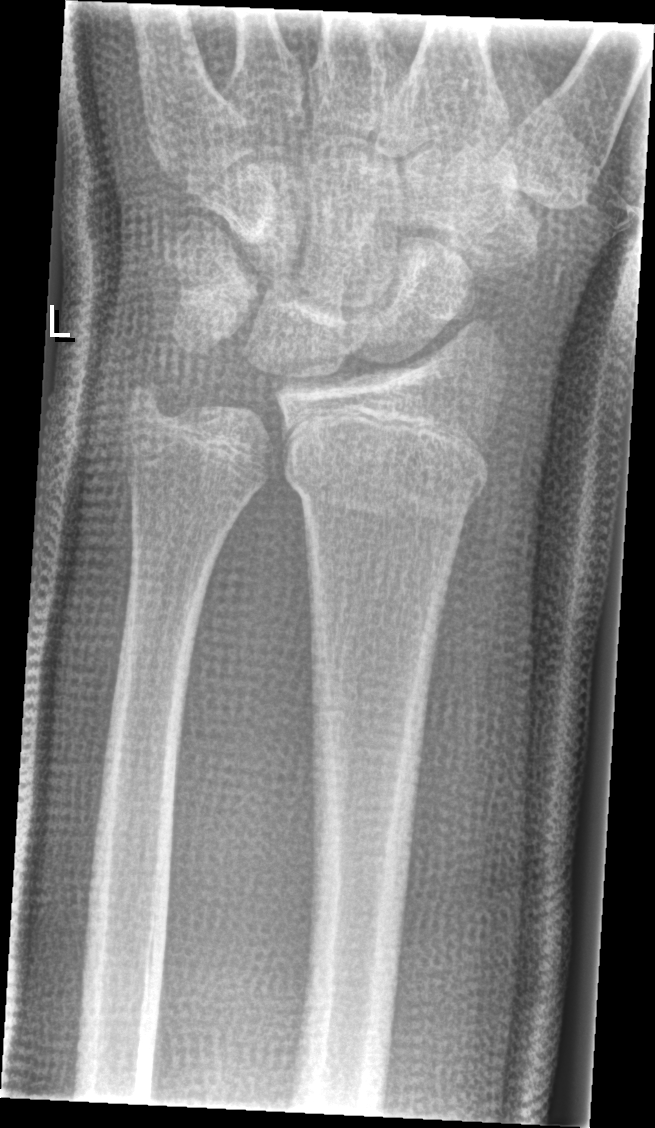

PA projection, left plain radiograph of the wrist, cast in situ:
(bounding boxes in image-pixel xyxy)
fracture: 2 @ [x1=285, y1=418, x2=489, y2=524], [x1=118, y1=371, x2=178, y2=431]